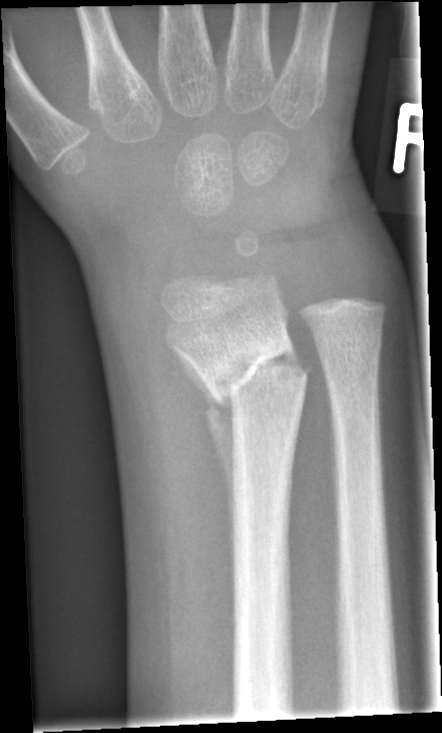

Right wrist plain film · PA · male, 5.9 yo · detector: Siemens:
Reduced bone mineral density.
Periosteal thickening identified at [186, 363, 234, 541].
Fx: [201, 332, 311, 420].